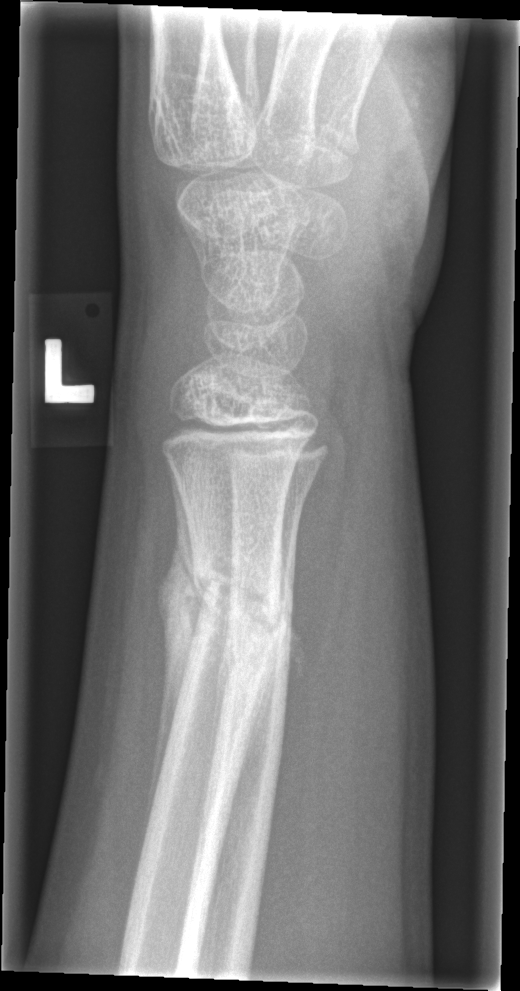 Lt wrist plain film; lateral view; detector: Siemens:
One Fx at [171, 566, 300, 682]. AO code 23r-M/3.1; 23u-M/2.1. Periosteal thickening identified at [134, 457, 212, 888]; [239, 560, 304, 776]; [198, 631, 239, 846]. Decreased bone density (osteopenia).